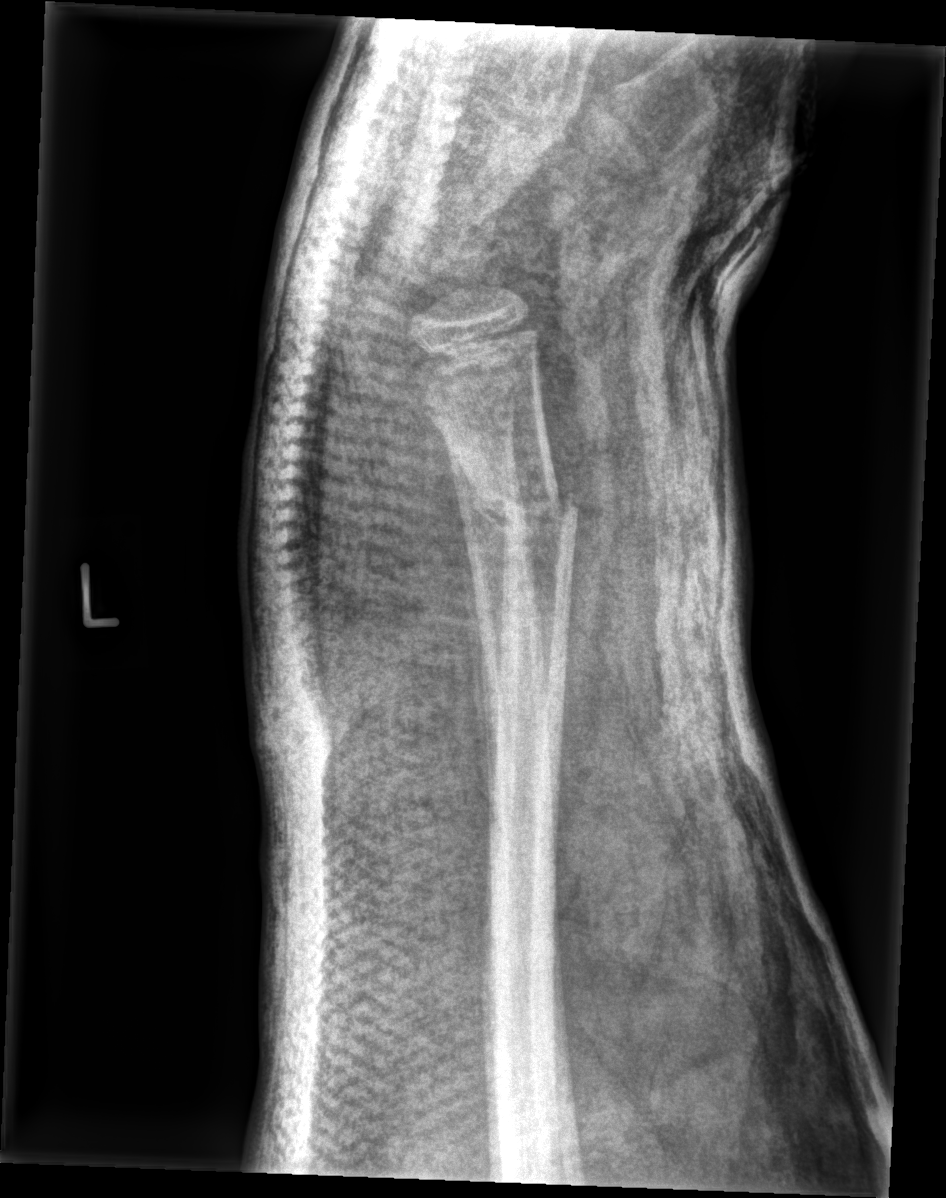

Lateral view, L pediatric wrist radiograph, in cast.
Fx: 1 @ bbox(461, 469, 584, 540)
AO classification: 23r-M/3.1; 23u-M/2.1; 23u-E/7